Lat view · left wrist pediatric wrist radiograph —
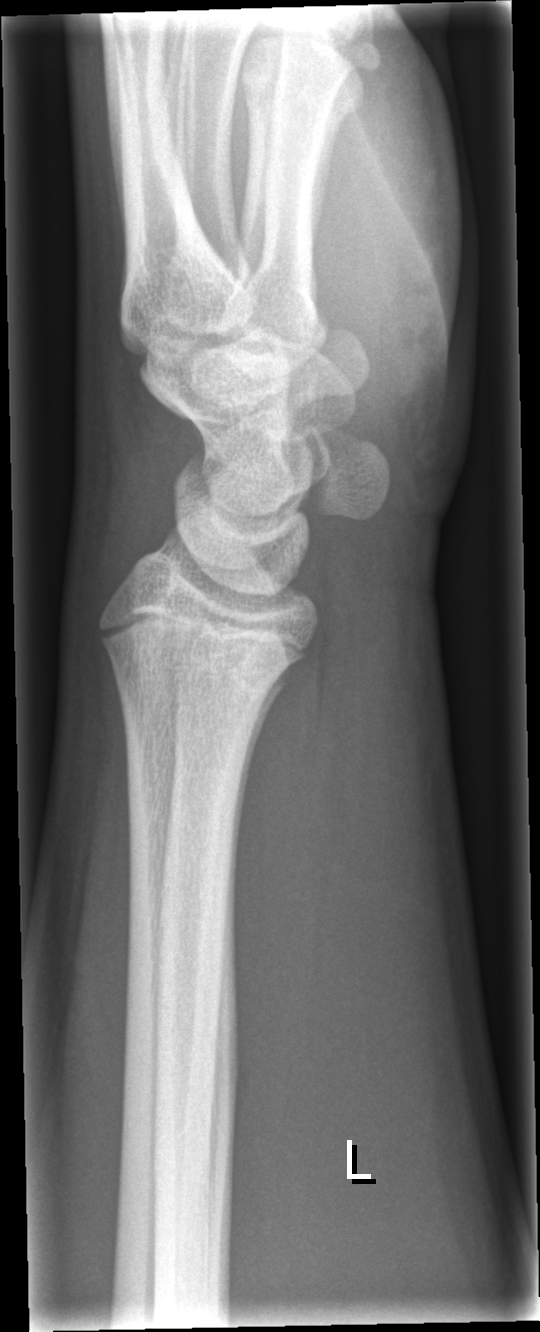
Fracture: none labeled.